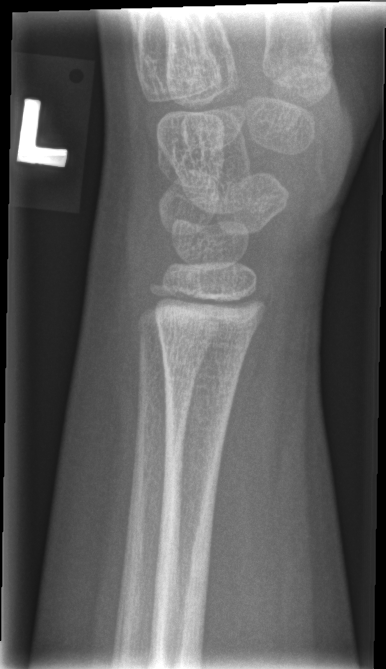

Lt pediatric wrist radiograph; lat; female, 6.4 yo; Siemens:
FINDINGS: Fracture: none labeled.